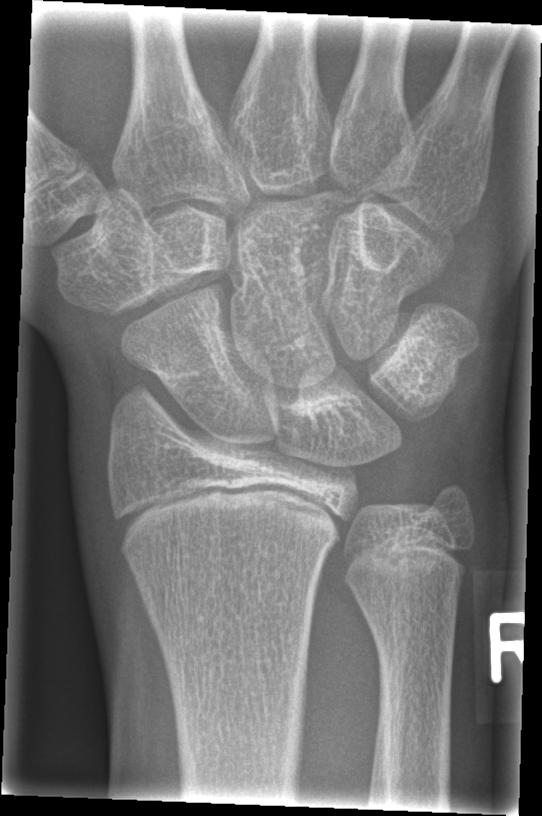 Rt plain radiograph of the wrist · PA/AP projection · male, 14.7 yo · Siemens · 78.0 mm image width · 542x816.
bone fracture = none labeled